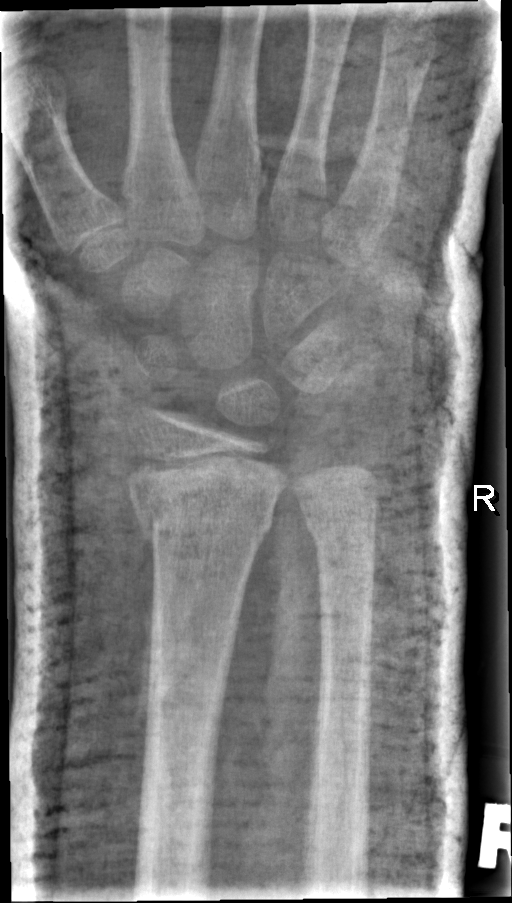
Posteroanterior view; right wrist plain film; 7.5-year-old girl; subsequent exam; cast present —
* AO code 23r-M/3.1; 23u-M/2.1.
* Fx: bbox(129, 486, 278, 561) bbox(300, 496, 382, 566).